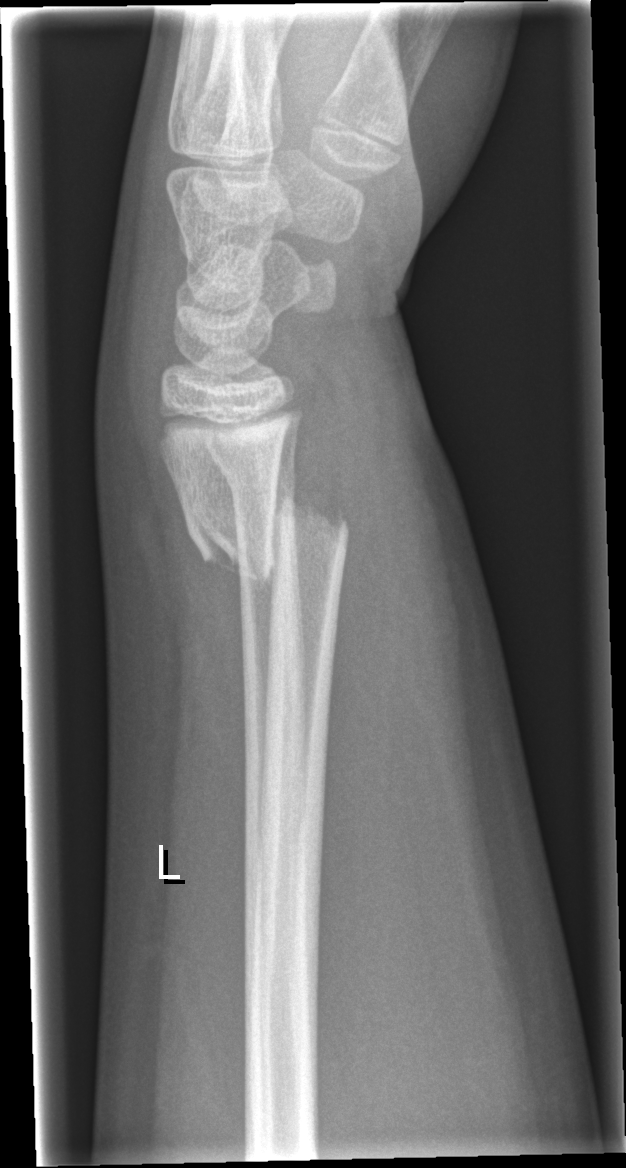 Lateral view; L wrist X-ray; detector: Siemens; 626 by 1168 pixels:
Fracture — 180 486 352 592. Fracture classified AO/OTA 23r-M/3.1; 23u-M/2.1.